Lateral | L wrist X-ray | follow-up | imaged through cast

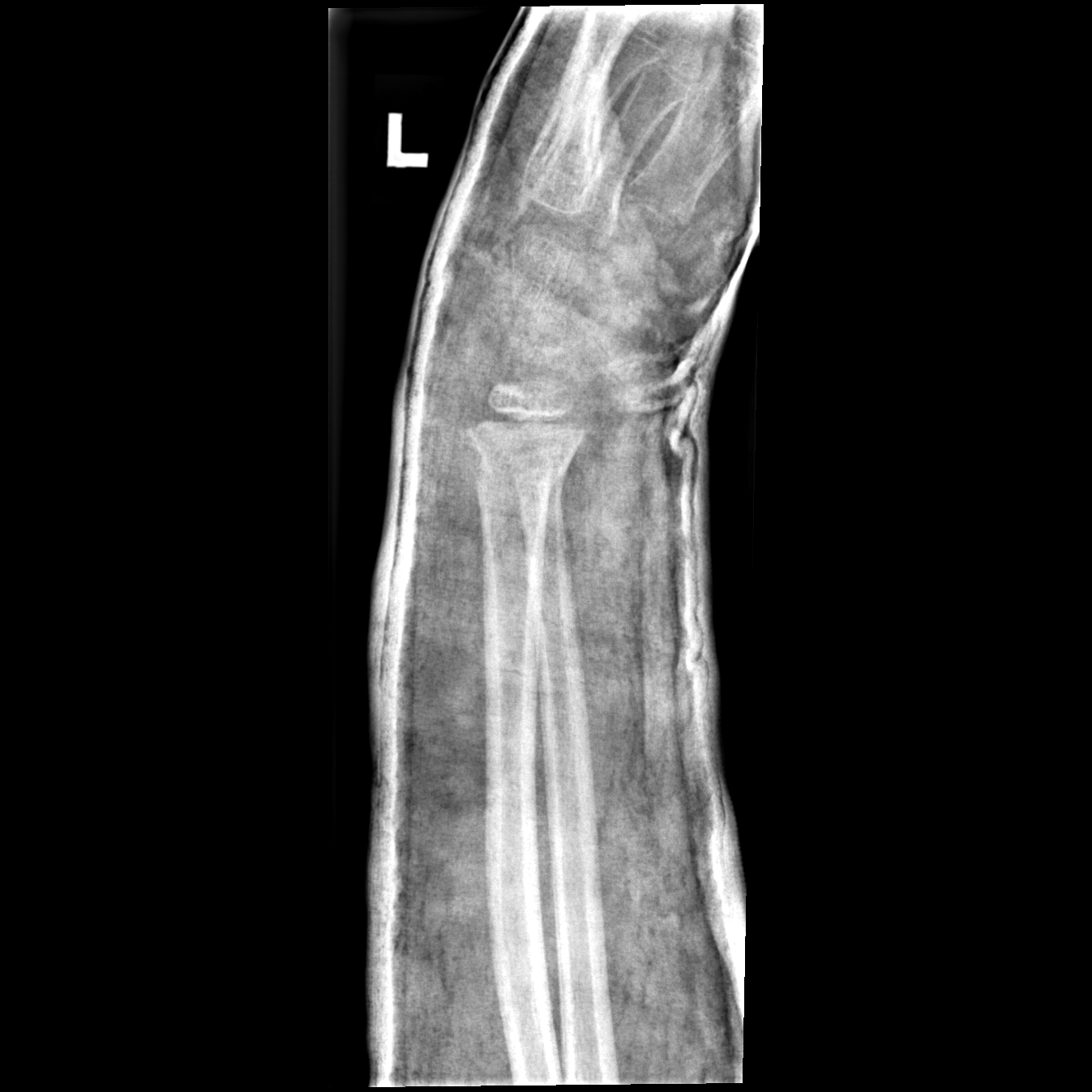
# boxes as x1,y1,x2,y2 (top-left / bottom-right, pixel units)
fracture: 465,409,592,488
ao: 23r-M/3.1